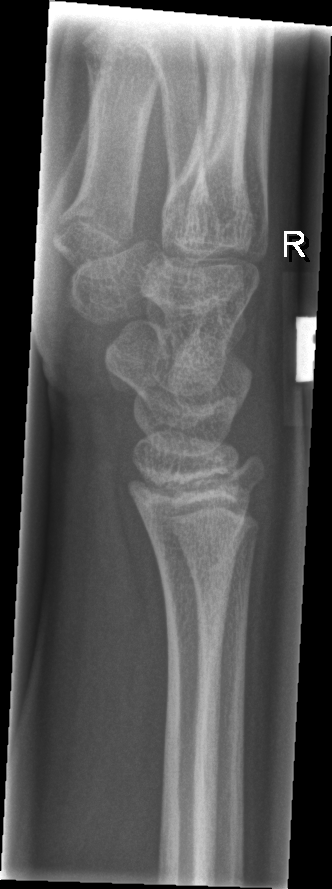

Rt wrist X-ray · lateral view · age 9.4 y, girl · diagnosis uncertain · detector: Siemens —
Fracture = none labeled